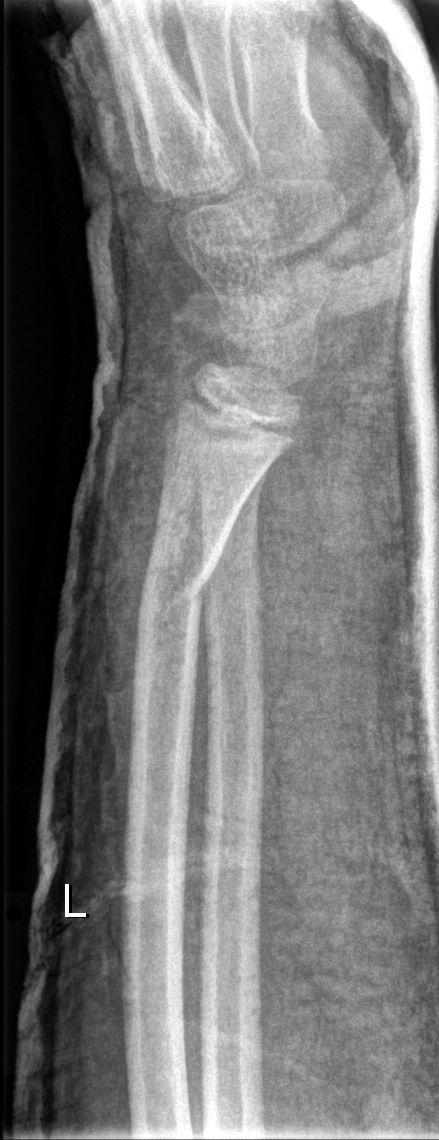

Lateral view · L plain radiograph of the wrist —
(boxes as x1,y1,x2,y2 (top-left / bottom-right, pixel units))
fracture: [129, 548, 224, 634]